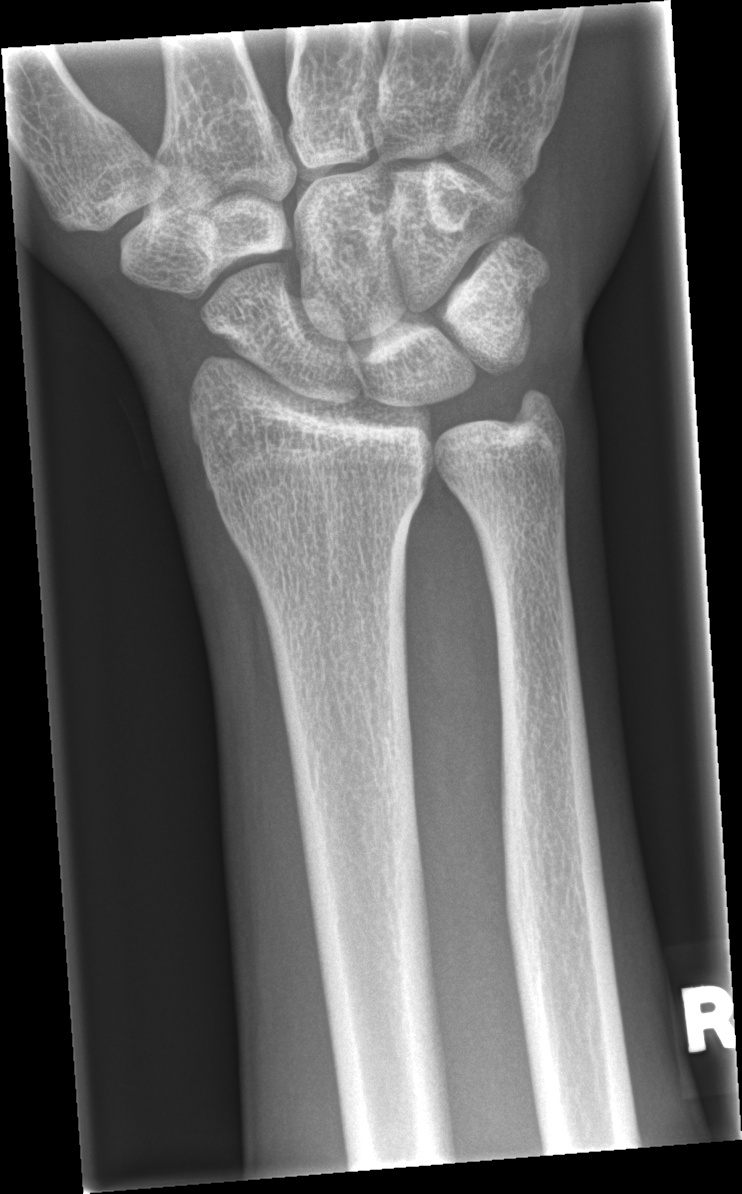

PA/AP · right wrist radiograph · age 17 y, male
No fracture annotation.